Lat projection; L wrist plain film; age 10.3 y, female

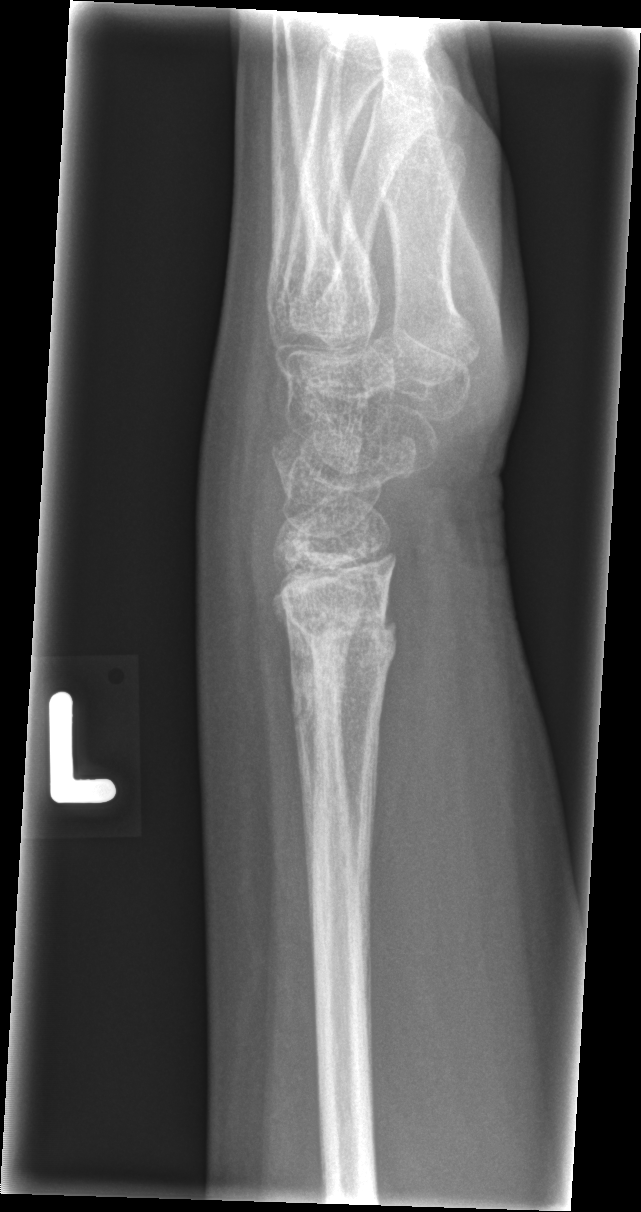

Fx: bbox(271, 577, 405, 691).
Fracture classified AO/OTA 23r-M/3.1; 23u-M/2.1; 23u-E/7.